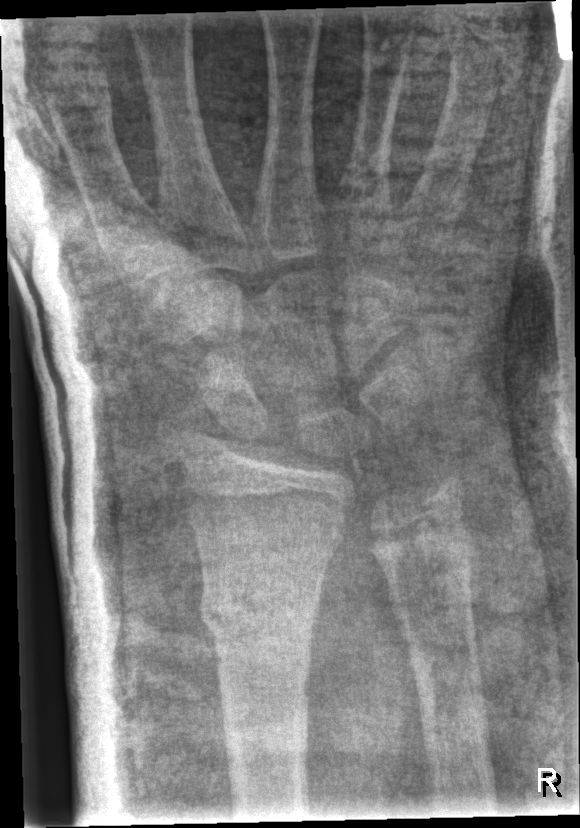

PA/AP; Rt pediatric wrist radiograph; pediatric patient (female, age 9.1); in cast.
fracture: 199,579,320,652